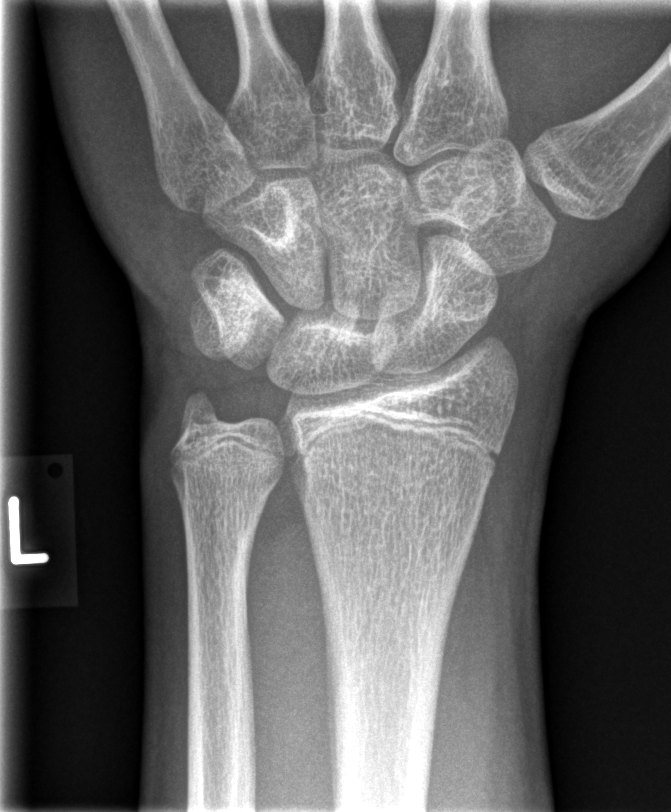
Lt wrist XR; posteroanterior; 15.3y M; 671x812:
fracture: none labeled